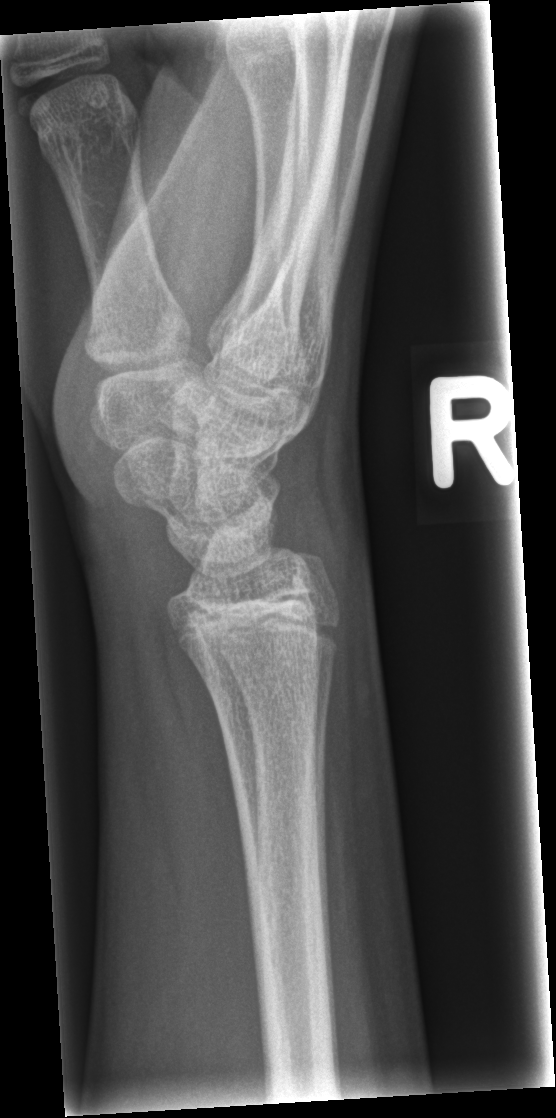

R plain radiograph of the wrist | lat | pediatric patient (female, age 13.6)
Fx = none labeled